Lateral view · left pediatric wrist radiograph · age 9.7 y, male · in cast · 80.9 mm image width:

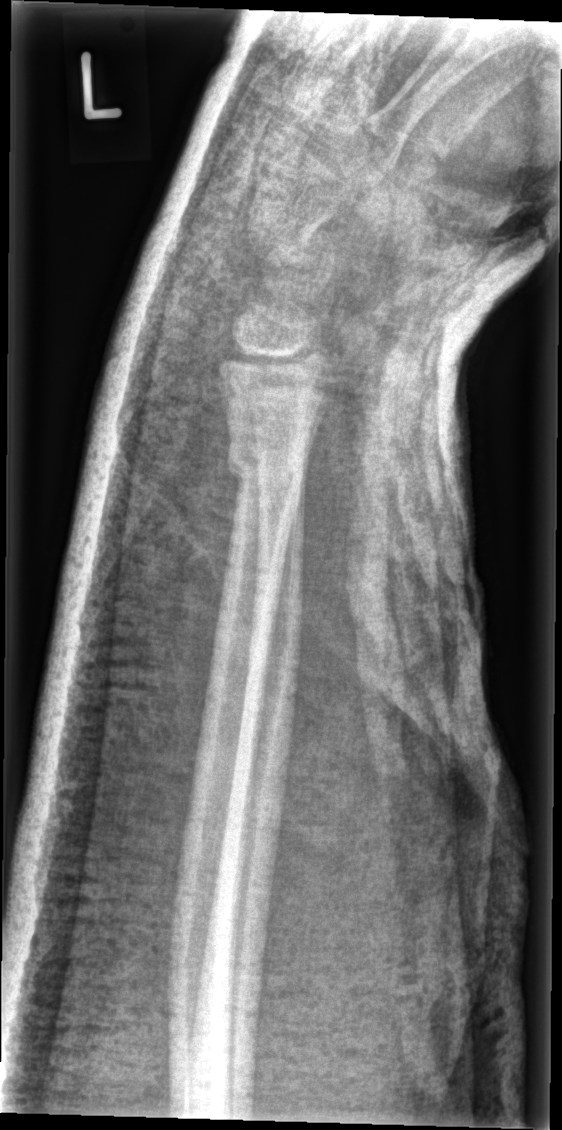   fracture: [224, 433, 308, 492]
  ao: 23r-M/3.1